Left wrist XR, lat projection, 5.3y M, presentation radiograph.

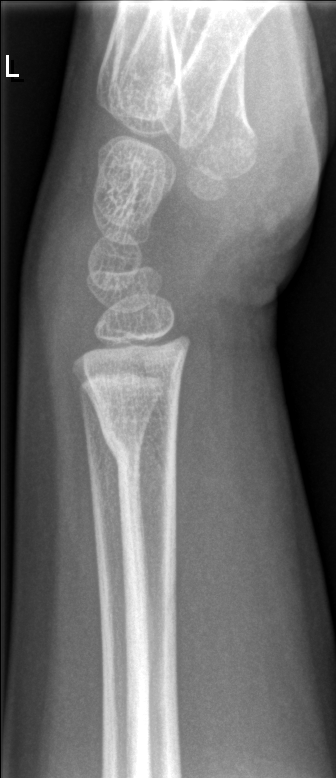 * Bounding boxes in image-pixel xyxy.
* Fx identified at (96, 401, 181, 473).